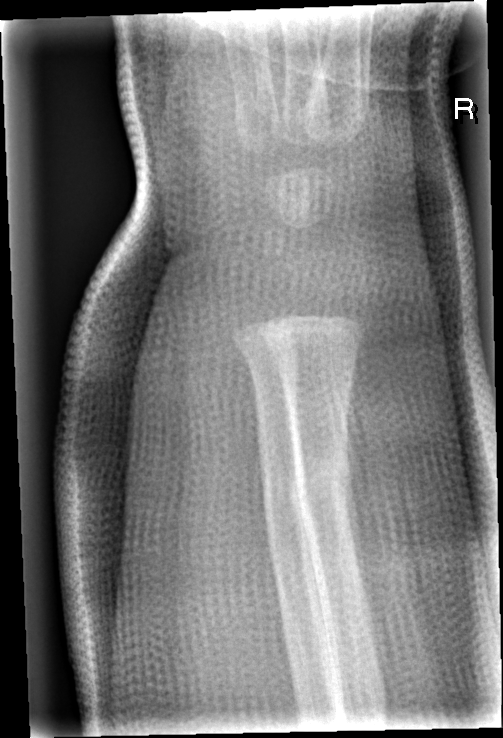

Right wrist plain radiograph of the wrist · lateral view · male, 2.1 yo · follow-up study · imaged through cast:
Q: What is the AO/OTA classification?
A: AO/OTA classification: 23-M/2.1
Q: Fracture present?
A: Bone fracture — (288, 452, 359, 517)